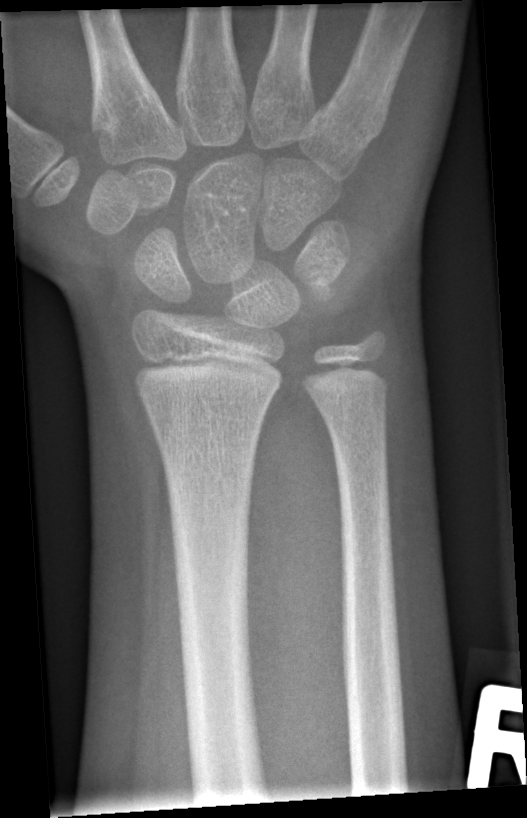

Right wrist plain film · PA/AP projection · girl, 8.5 yo —
No fracture annotation.